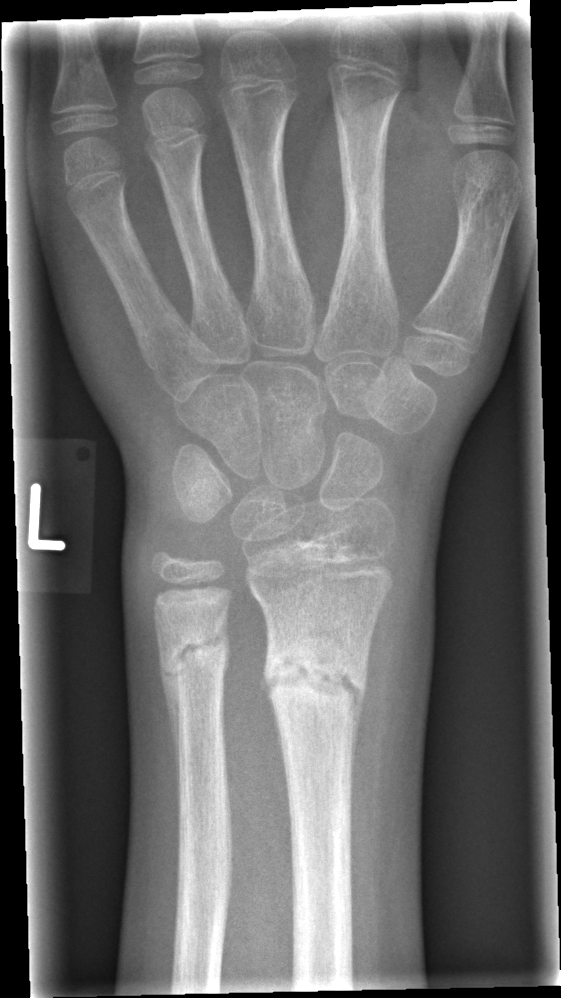

PA projection | left plain radiograph of the wrist
Findings: Periosteal reaction — [156, 617, 181, 790], [350, 685, 365, 780]. Reduced bone mineral density. Two Fx at [261, 642, 372, 720], [162, 621, 232, 687].